Left wrist plain film · frontal view. 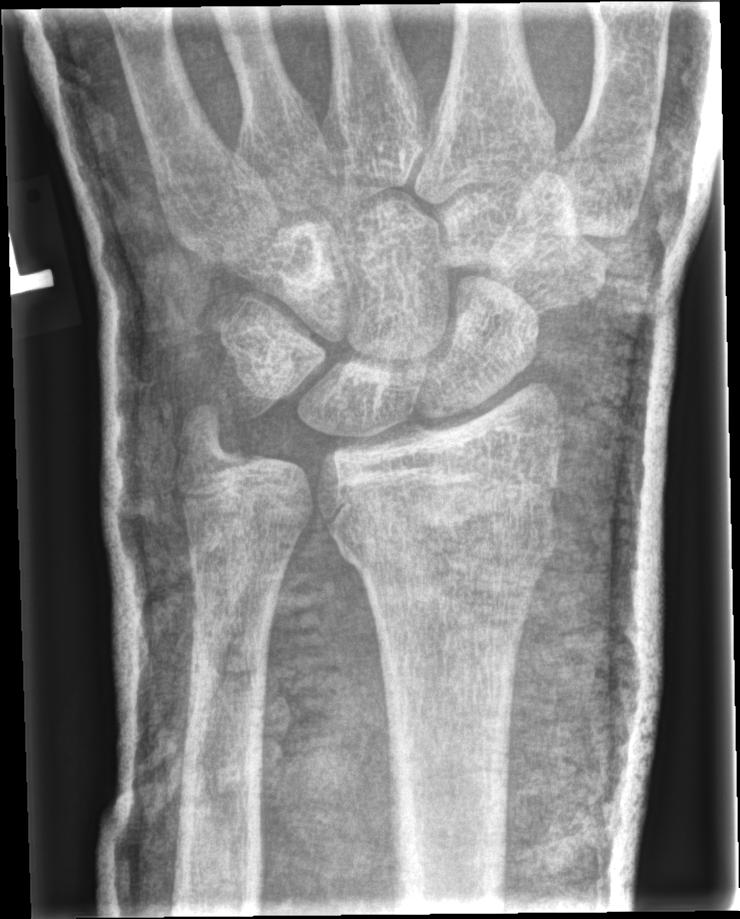

  fracture: [335, 484, 562, 598], [175, 402, 258, 487]